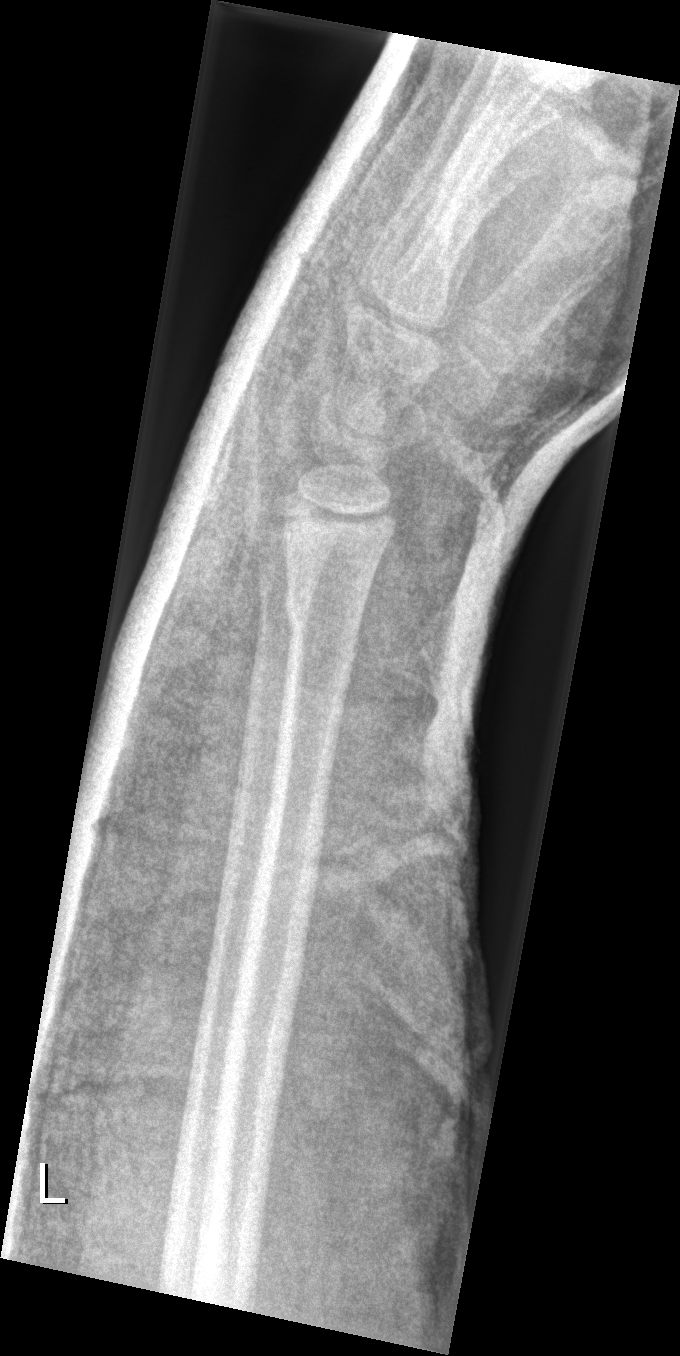 Left wrist XR, lateral, age 9.6 y, girl, subsequent exam, cast in situ, detector: Siemens —
Fx = [x1=282, y1=579, x2=364, y2=664]
AO code = 23r-M/3.1; 23u-M/2.1